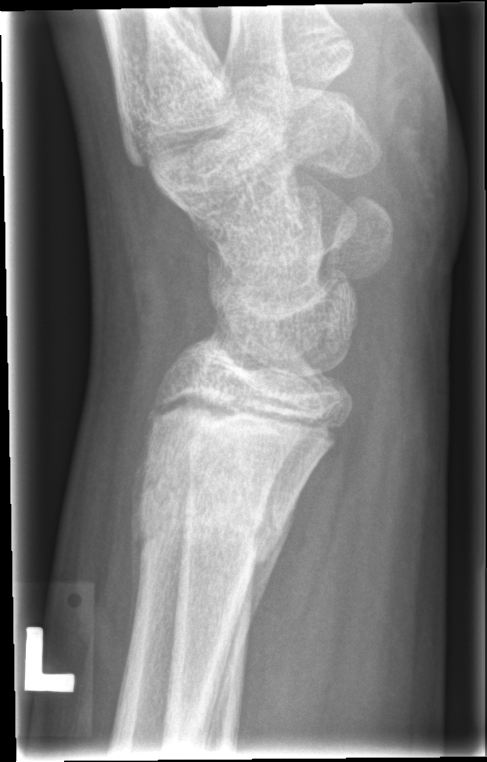
Left wrist X-ray; lateral; detector: Siemens:
Boxes as x1,y1,x2,y2 (top-left / bottom-right, pixel units). Fracture classified AO/OTA 23r-M/3.1; 23u-E/2.1. One bone fracture at <132,454>-<304,576>. Periosteal reaction identified at <205,500>-<296,746>; <123,414>-<154,682>.